Left plain radiograph of the wrist · posteroanterior projection · age 18 y, male · in cast · Siemens 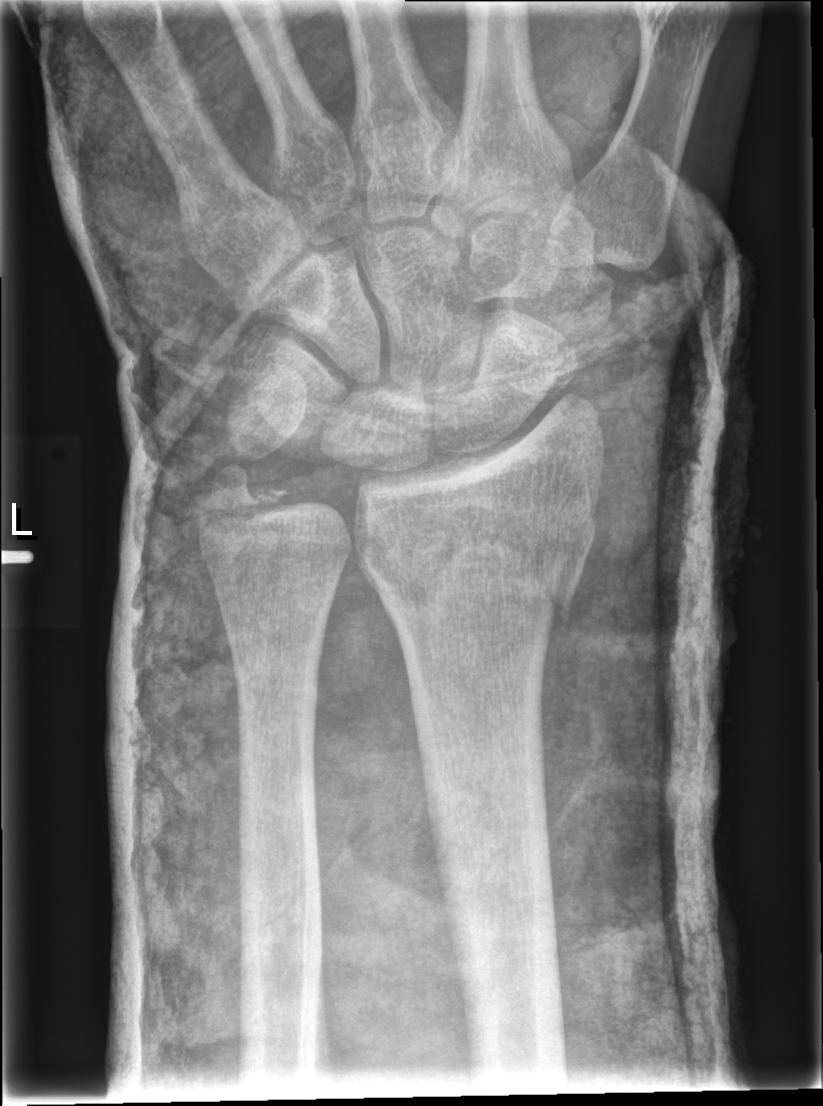 ao: 23r-M/3.1; 23u-E/7
fracture: bbox(355, 508, 600, 632); bbox(194, 460, 293, 529)